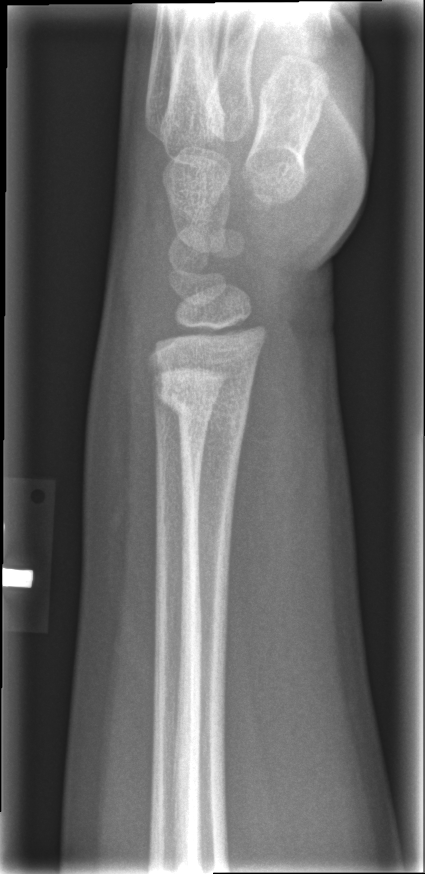

Left pediatric wrist radiograph; lateral; 5.8-year-old male; Siemens:
Coordinates are [x1, y1, x2, y2] in image pixels.
Fracture: (152, 365, 257, 436).